R wrist X-ray · lat projection · cast in situ —
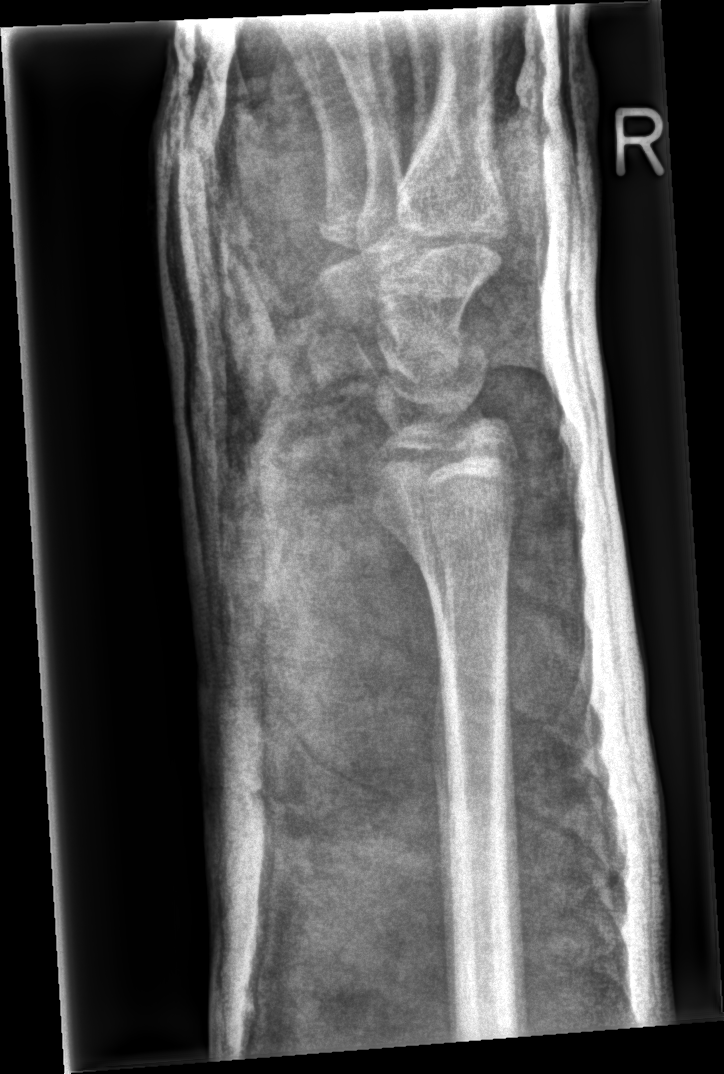
FINDINGS: Fracture present, though not clearly seen in this view.